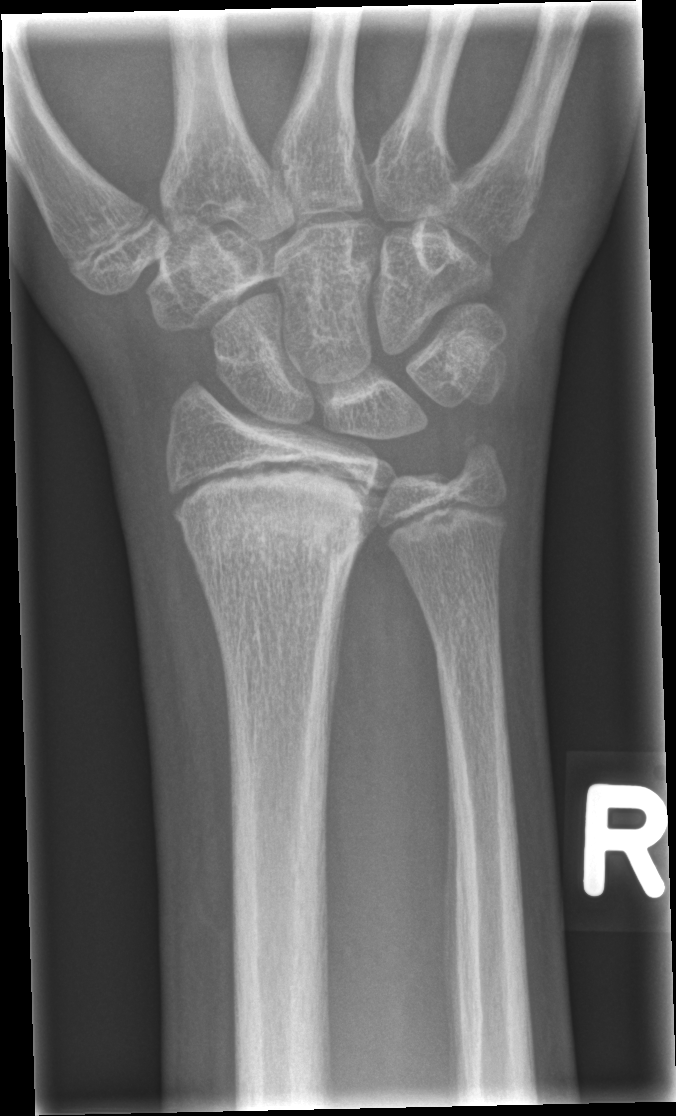 Right wrist pediatric wrist radiograph · PA view · follow-up study —
{"_coords": "pixel coordinates, top-left origin, xyxy", "ao": "23r-E/2.1; 23u-E/7", "fracture": "2 @ 165 462 381 570; 449 424 511 491"}